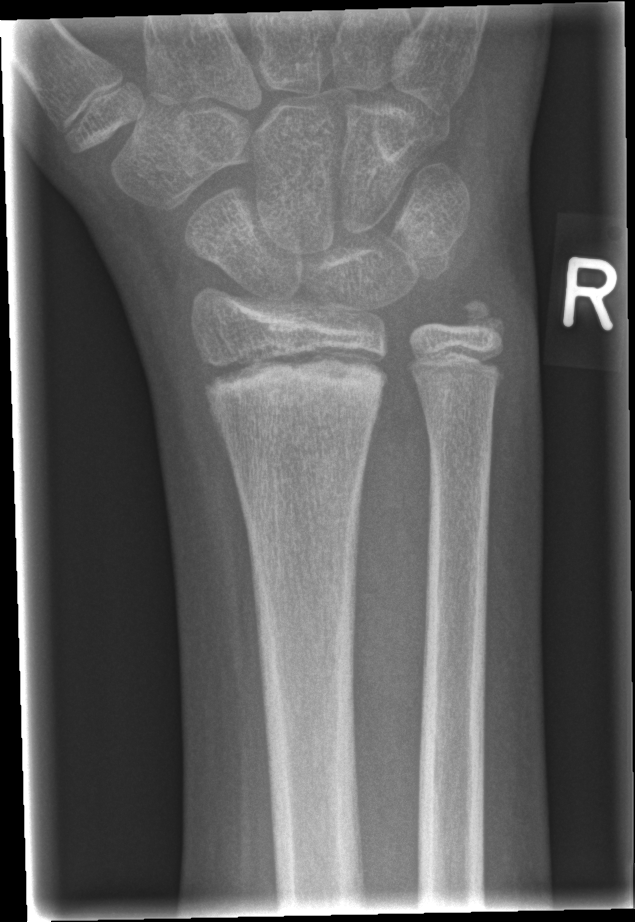

Right wrist X-ray | posteroanterior projection | age 13.4 y, boy —
- Pixel coordinates, top-left origin, xyxy.
- Two fractures at <201,347>-<392,415>; <453,292>-<511,349>.
- Reduced bone mineral density.
- AO code 23r-E/2.1; 23u-E/7.